PA/AP; Rt wrist XR; age 8.4 y, male; initial study; image size 518x1130.
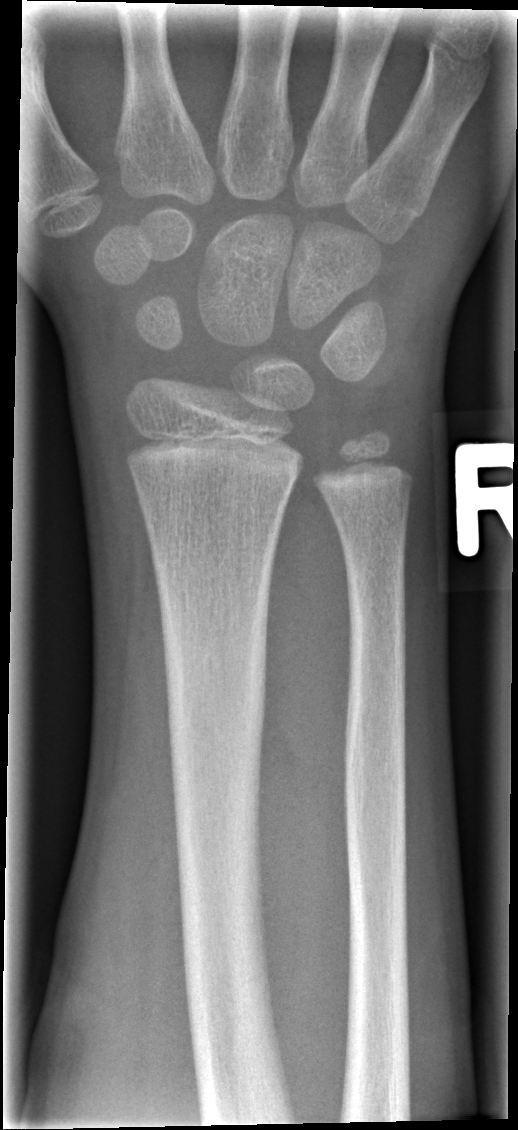 No fracture bounding box.